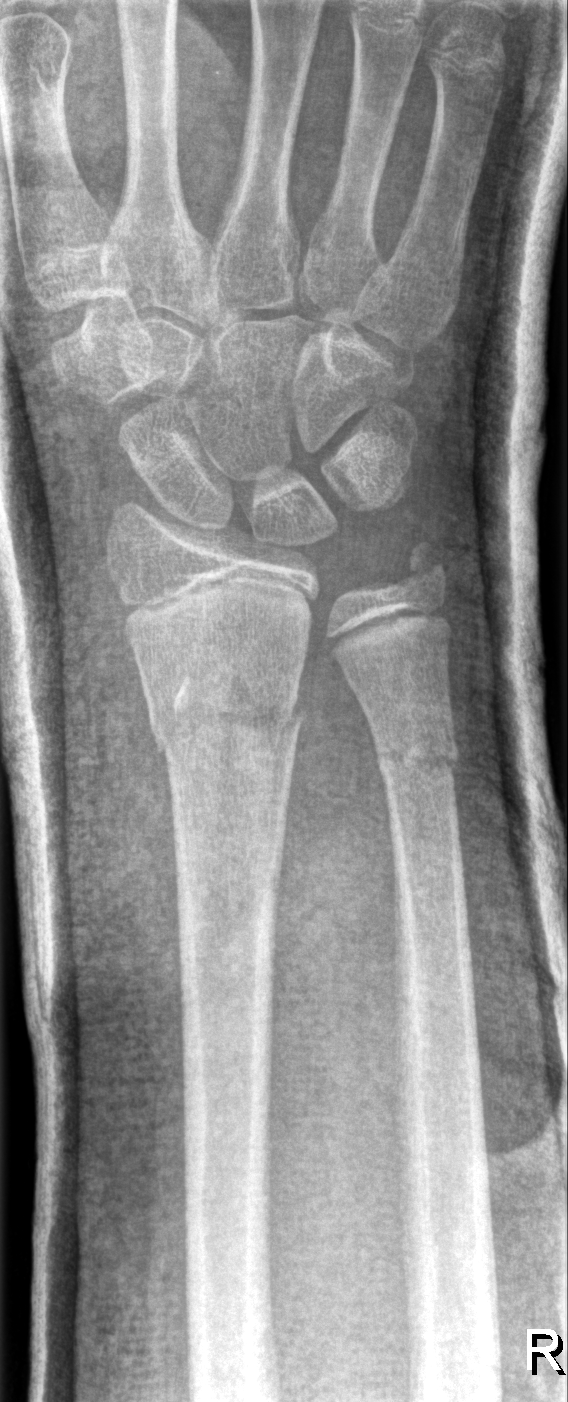
Posteroanterior · Rt plain radiograph of the wrist · age 16.4 y, male —
Fx: (left=146, top=660, right=312, bottom=772), (left=370, top=726, right=464, bottom=794), (left=392, top=536, right=456, bottom=596)